Left wrist XR · lateral · age 9.6 y, female · 50.7 mm image width: 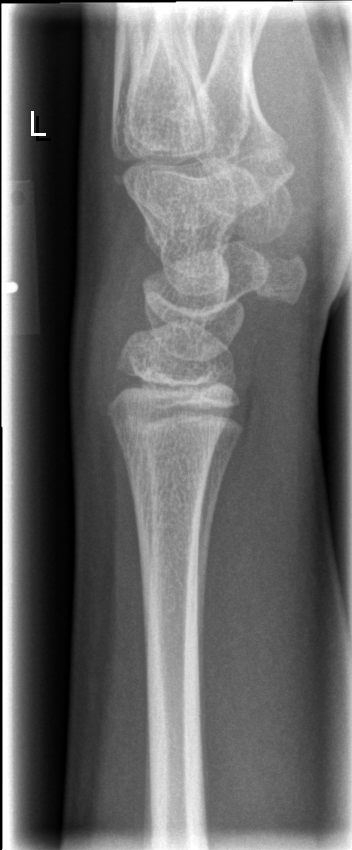

fracture: none labeled